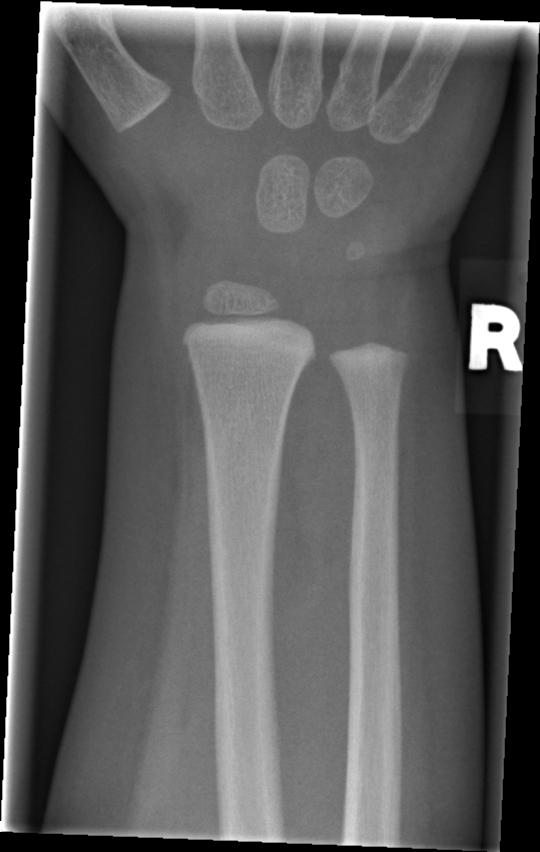 Posteroanterior, right wrist plain film, male, 2.3 yo, 540 by 852 pixels
Fracture: none labeled.